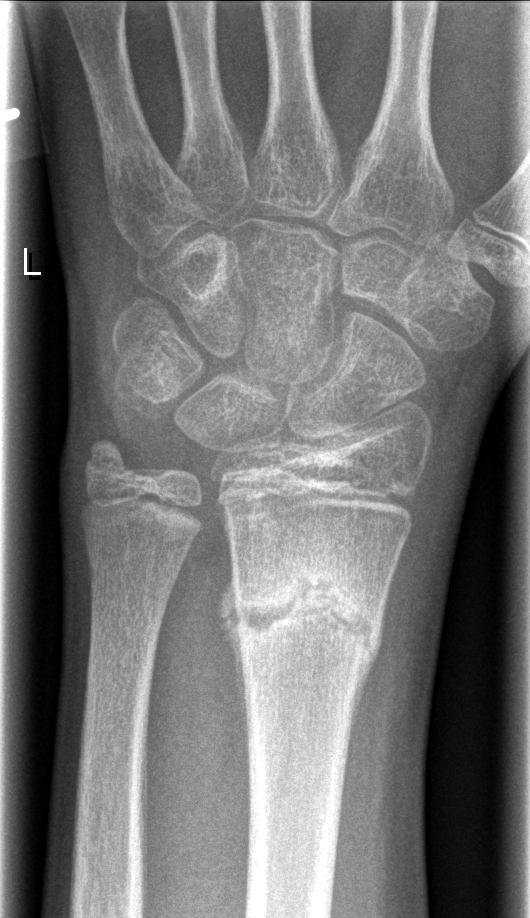
Left wrist X-ray · PA view · age 12 y, boy · follow-up study · acquired on Siemens:
# pixel coordinates, top-left origin, xyxy
osteopenia: present
fracture: 2 @ 218,545,388,667; 78,432,138,489
periostealreaction: 2 @ 347,552,401,756
  215,570,251,705
ao: 23r-M/3.1; 23u-E/7